Lat view · R plain radiograph of the wrist · 14.5-year-old boy · acquired on Siemens · image size 490x939 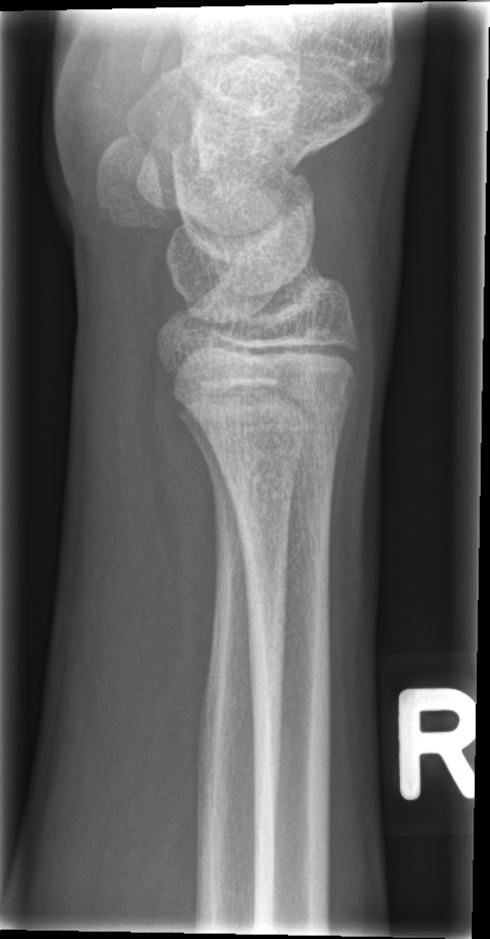 - Fx: none.